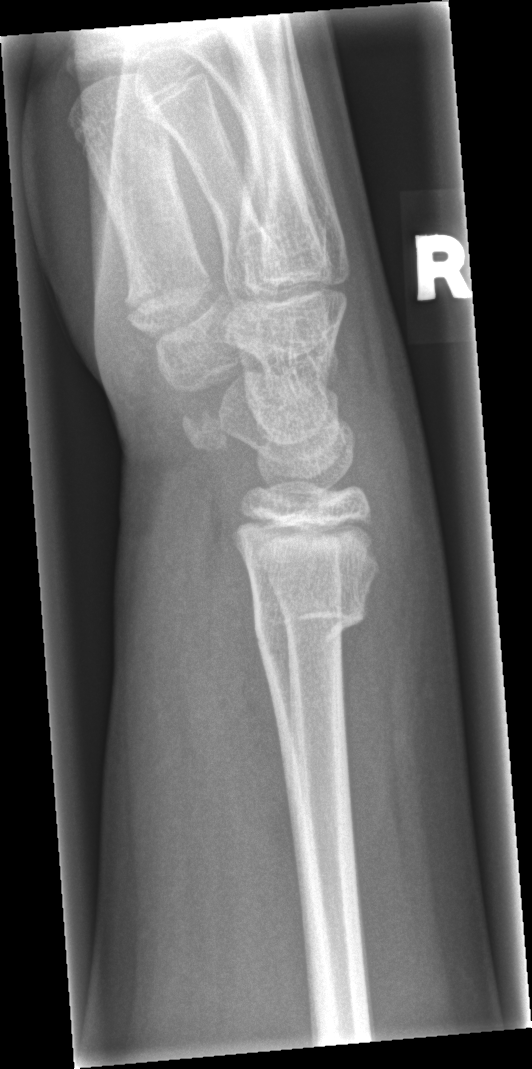
Lat view, right wrist plain film, age 8.4 y, girl, presentation radiograph:
Fx: (247, 593, 370, 655)
AO code: 23r-M/2.1;23u-E/7
pronator sign: 1 @ (198, 503, 301, 879)